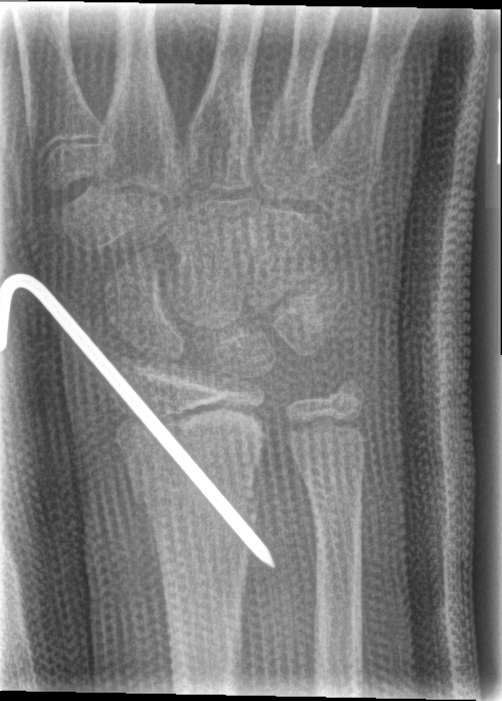
Right wrist plain radiograph of the wrist; posteroanterior view; follow-up; imaged through cast; image width 72.3 mm.
Bone fracture = 129 465 263 523
Metal = 1 @ 0 270 280 572